AP | Lt wrist plain film | 8.5-year-old boy | presentation radiograph

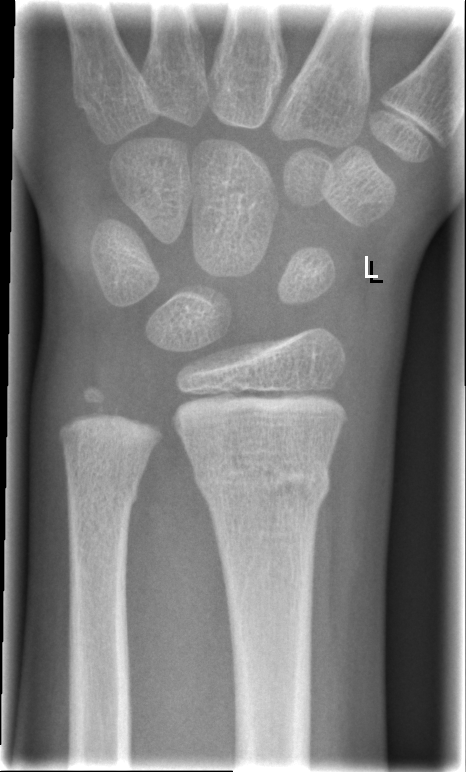 Findings: (boxes as x1,y1,x2,y2 (top-left / bottom-right, pixel units)) AO code 23-M/2.1. Two bone fractures at (left=187, top=437, right=334, bottom=517), (left=64, top=465, right=144, bottom=518).